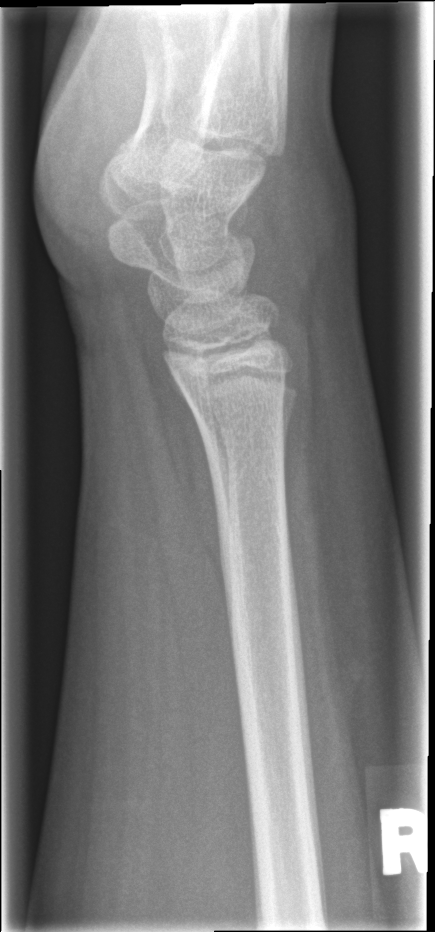 Right wrist XR; lateral view; presentation radiograph
fracture: none labeled